AP · left pediatric wrist radiograph · cast in situ · image width 100.8 mm —
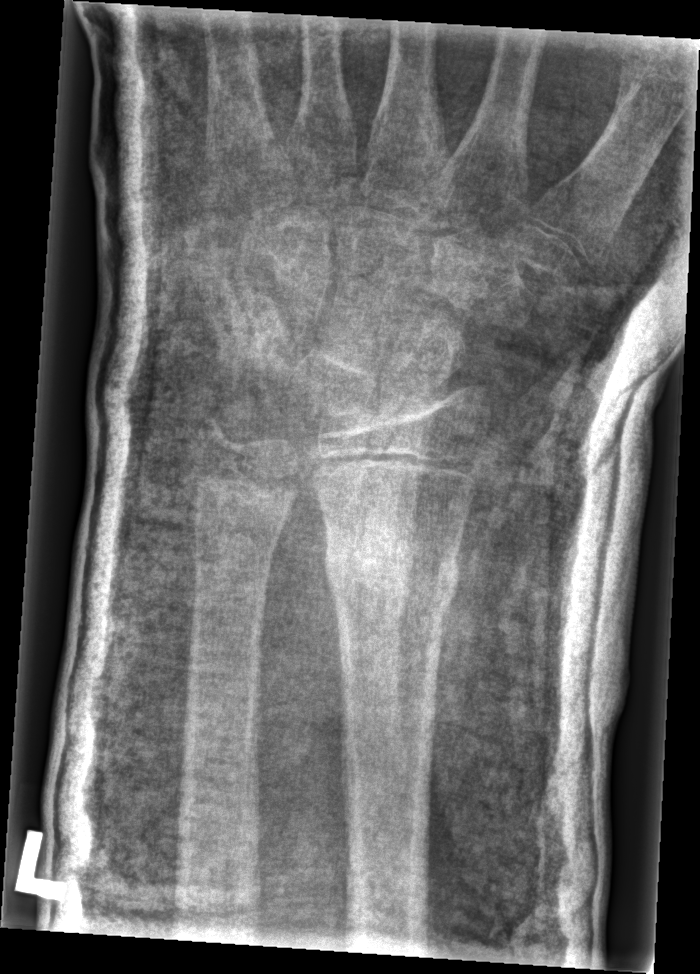
FINDINGS: Fracture identified at bbox(319, 516, 463, 617). AO code 23r-M/2.1.